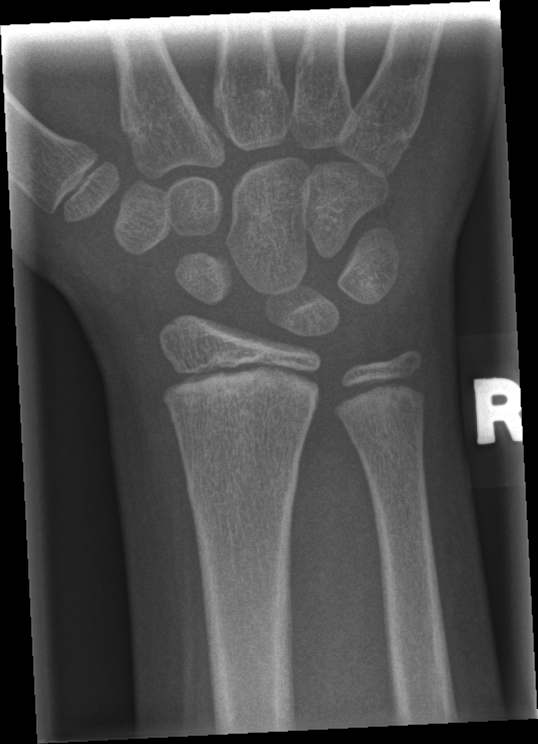 Right wrist X-ray · frontal projection · pediatric patient (male, age 11.5) · initial study · 538 by 744 pixels:
AO code 23r-M/2.1. One fracture at (183, 451, 301, 515).